PA/AP, right wrist radiograph, 6.4-year-old boy, 578 x 881 px —
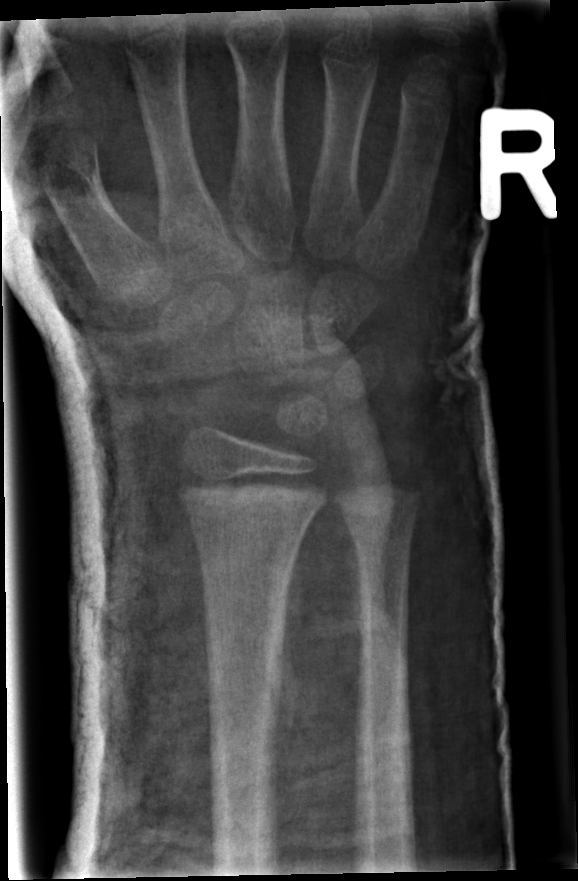
* Fracture: present but not clearly seen in this view.
* Fracture classified AO/OTA 23r-E/2.1.